PA projection | L plain radiograph of the wrist | 14y M. 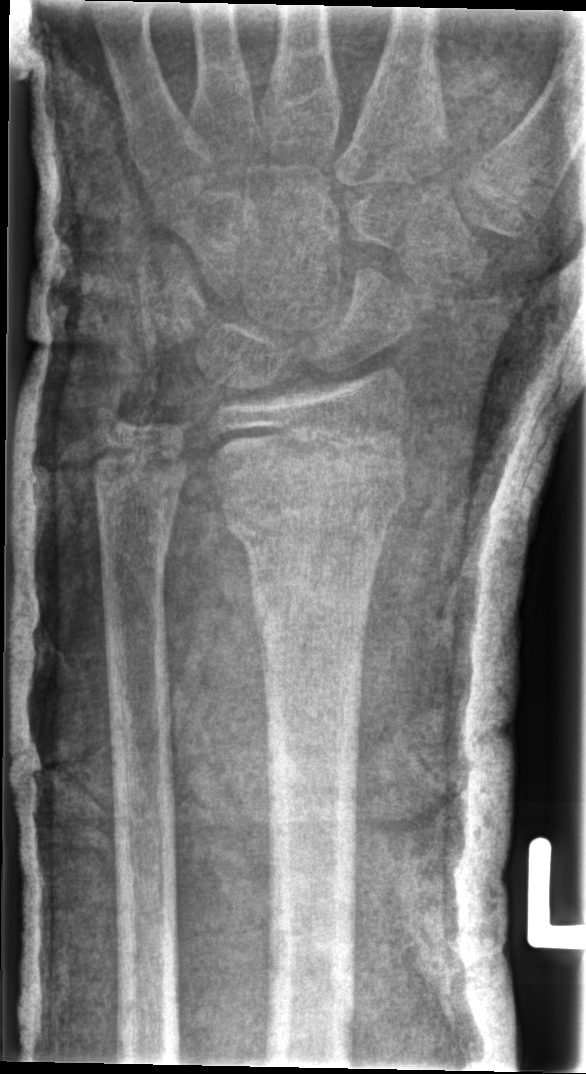 Findings: AO/OTA classification: 23r-M/3.1. Fracture: 216 464 411 558.